R wrist XR · PA/AP view · pediatric patient (girl, age 13.2) · acquired on Siemens.

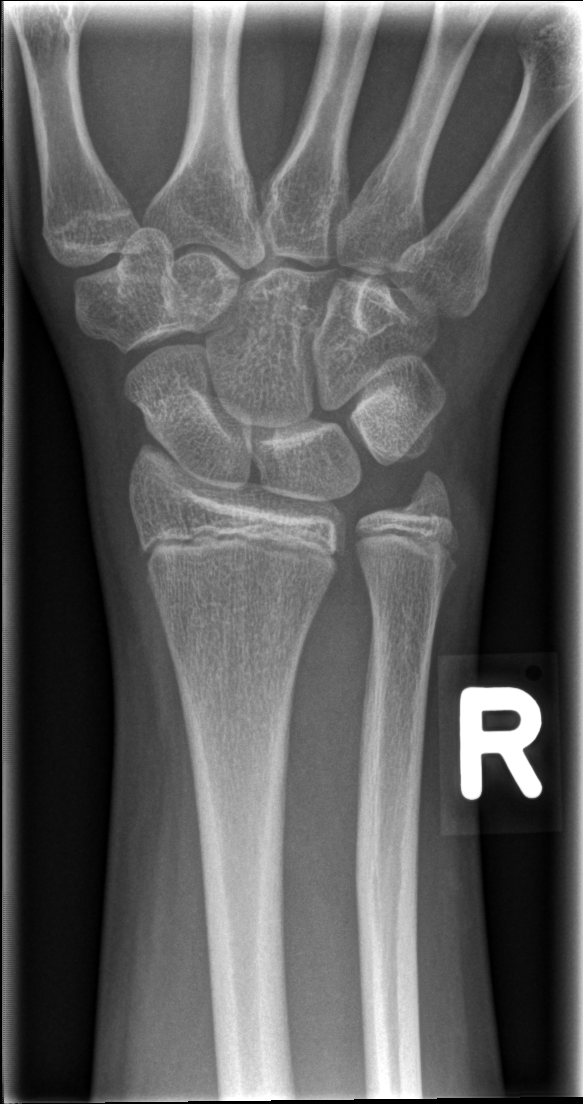

- No Fx annotated.